PA/AP · Lt wrist X-ray · 522x882 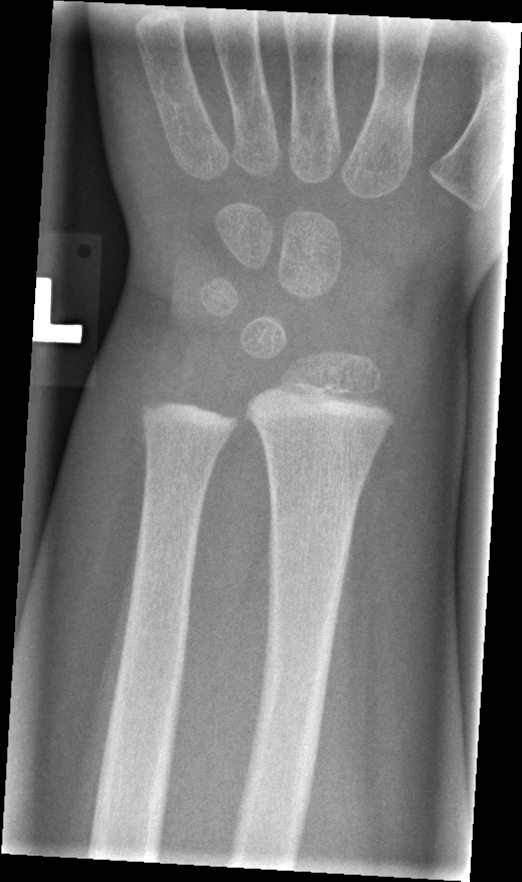

No fracture labeled.